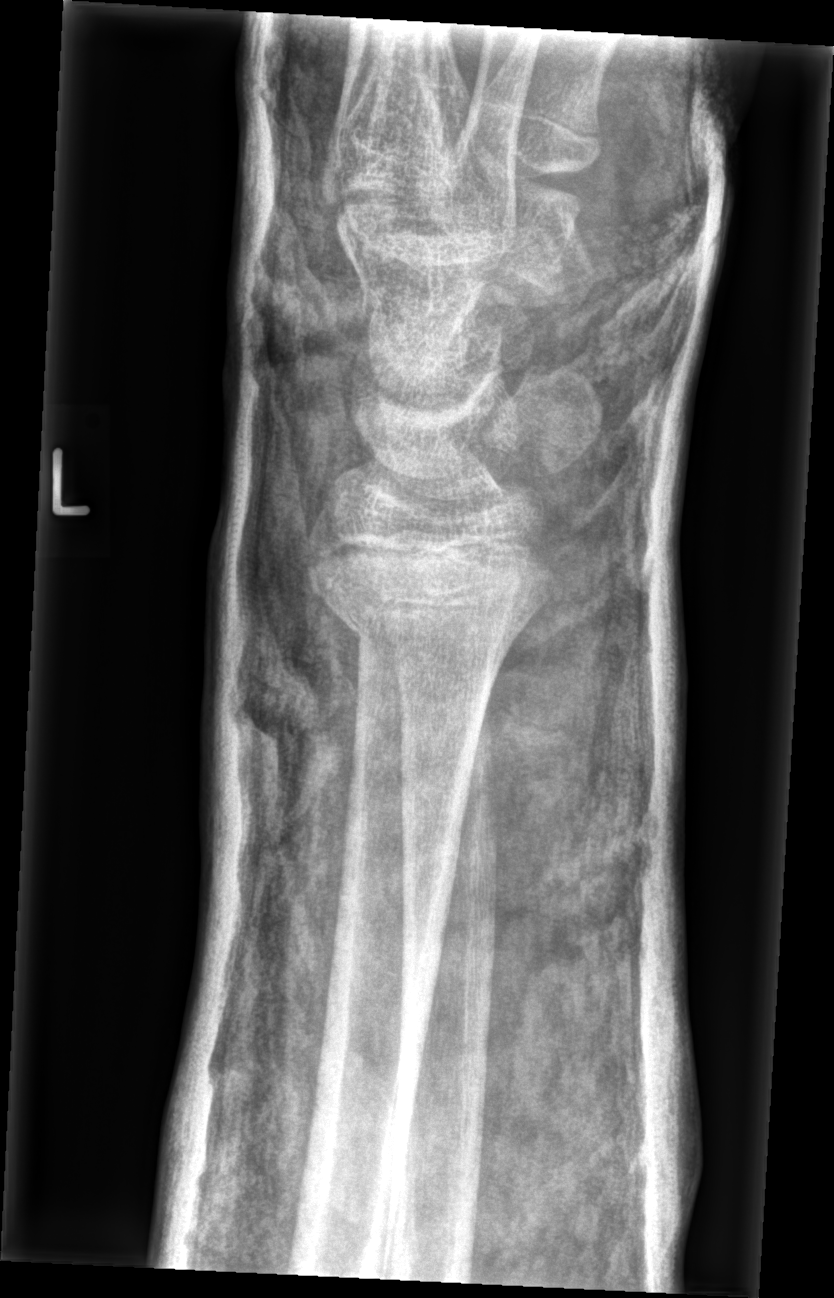 Lateral; Lt plain radiograph of the wrist; cast in situ:
Fracture = (300, 520, 562, 651)
AO/OTA = 23r-E/2.1